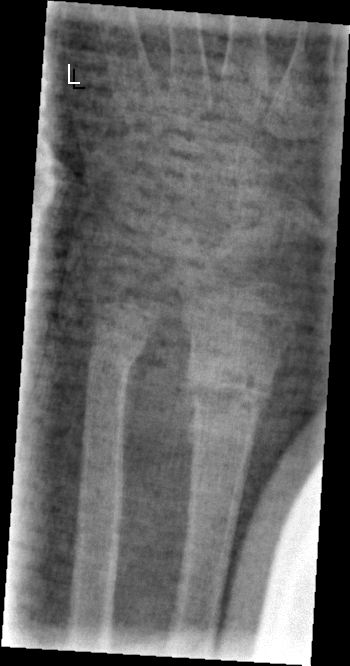

Frontal view | left wrist plain radiograph of the wrist | cast present | image size 350x666 —
- Boxes as x1,y1,x2,y2 (top-left / bottom-right, pixel units).
- Two bone fractures at <181,353>-<278,422>, <85,343>-<142,381>.